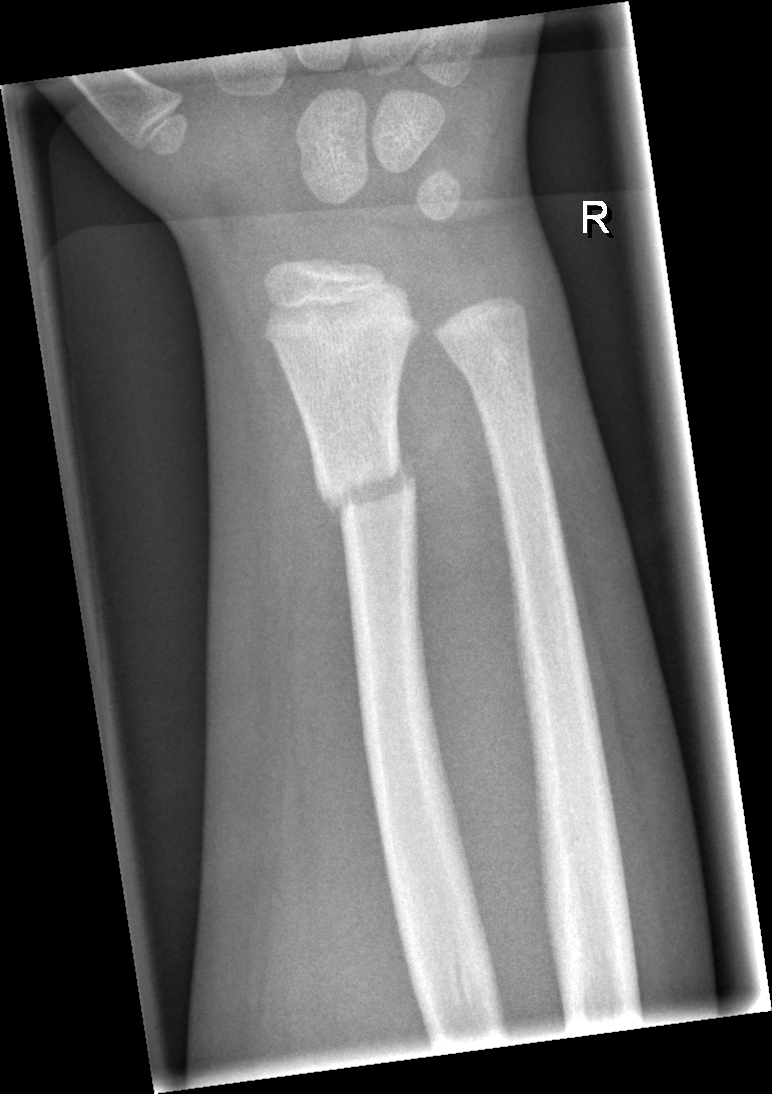 Rt pediatric wrist radiograph, posteroanterior projection, 772 by 1094 pixels.
- Two Fx at 315 456 425 524
  453 327 533 387.